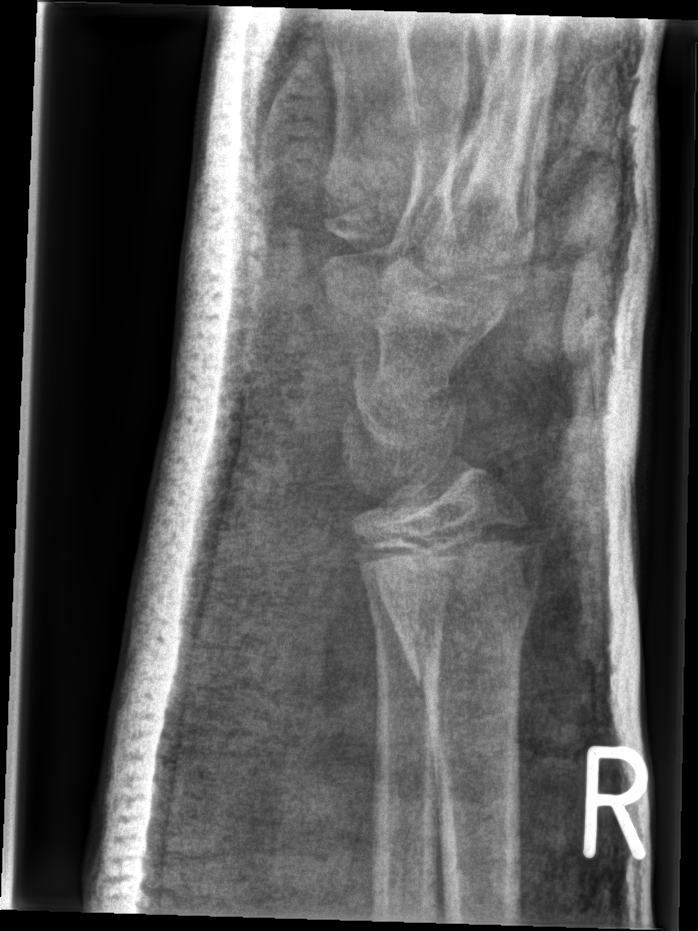

Rt wrist radiograph · lateral view
• One fracture at [400, 607, 536, 694].